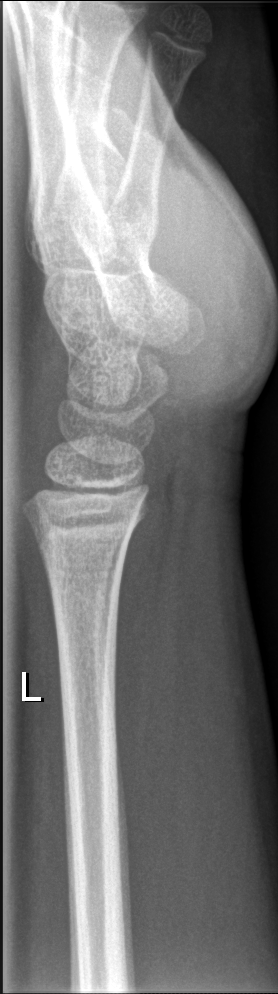
Lateral projection; L pediatric wrist radiograph.
fracture: none labeled